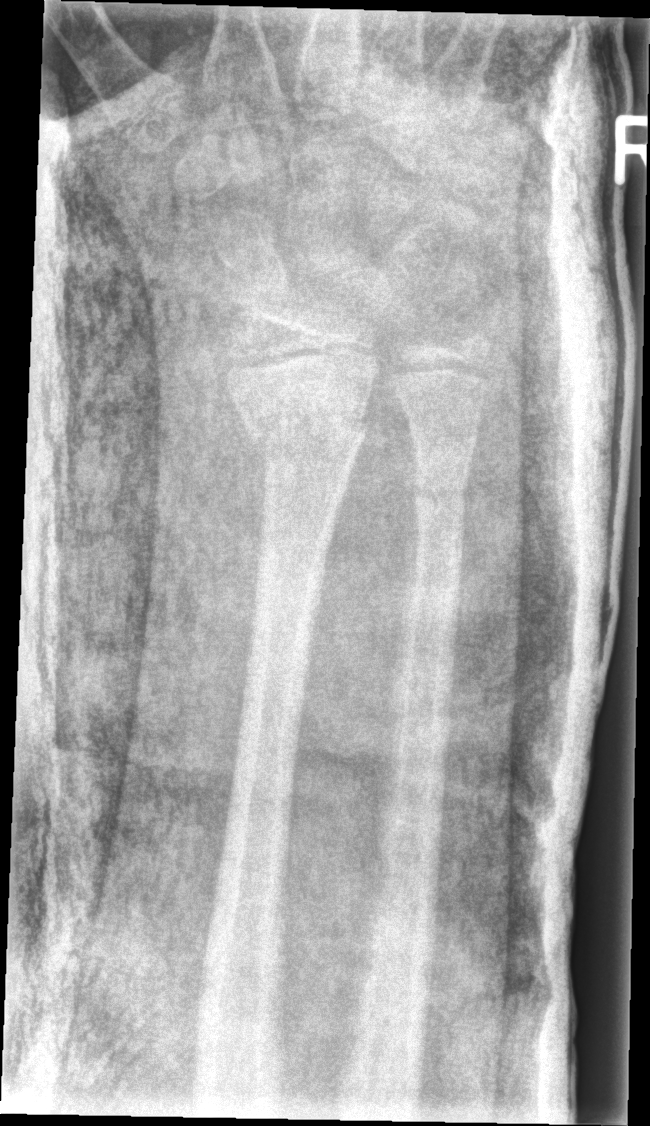 Rt wrist plain film, frontal, subsequent exam, 650 by 1126 pixels
- Two fractures at 244,398,371,483 | 408,458,475,521.
- AO code 23r-M/3.1; 23u-M/2.1.